PA projection; right wrist XR; acquired on Siemens; image size 559x778.
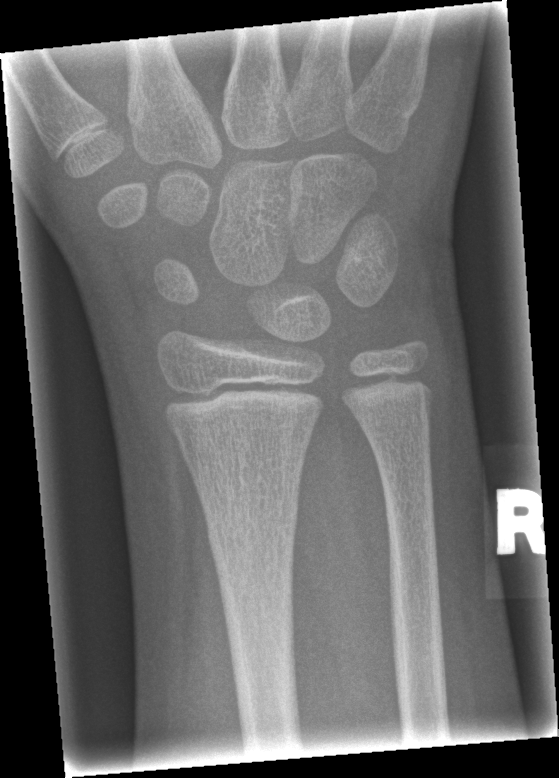
(boxes as x1,y1,x2,y2 (top-left / bottom-right, pixel units))
Bone fracture = bbox(198, 496, 301, 549)